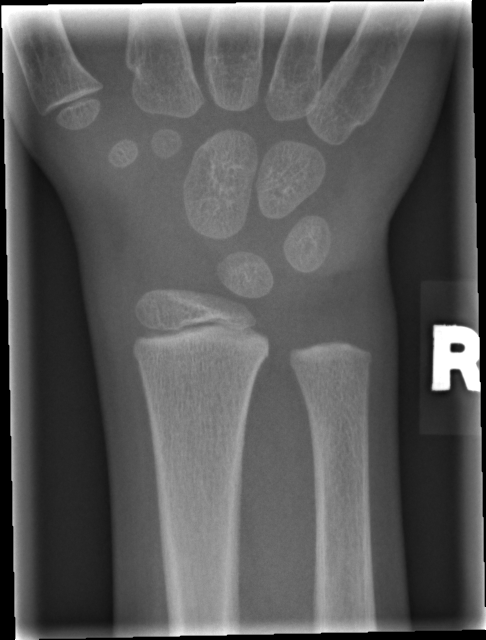
Right wrist radiograph | posteroanterior
{
  "fracture": "none labeled"
}